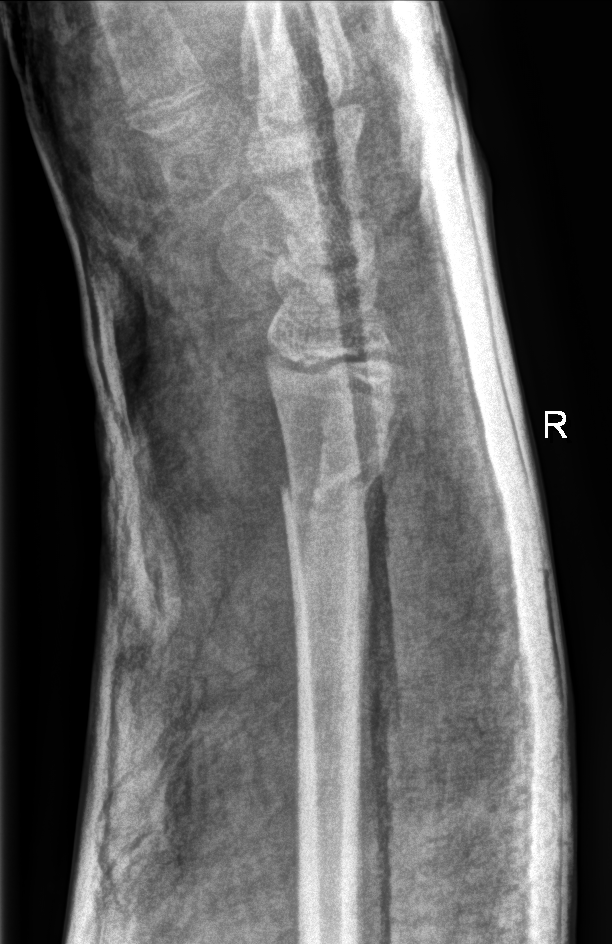
R wrist plain film · lateral · age 11.9 y, boy · subsequent exam · 88.1 mm image width
AO code 23r-M/3.1.
Fracture identified at (left=273, top=450, right=392, bottom=517).